Frontal projection, Lt wrist XR, subsequent exam —
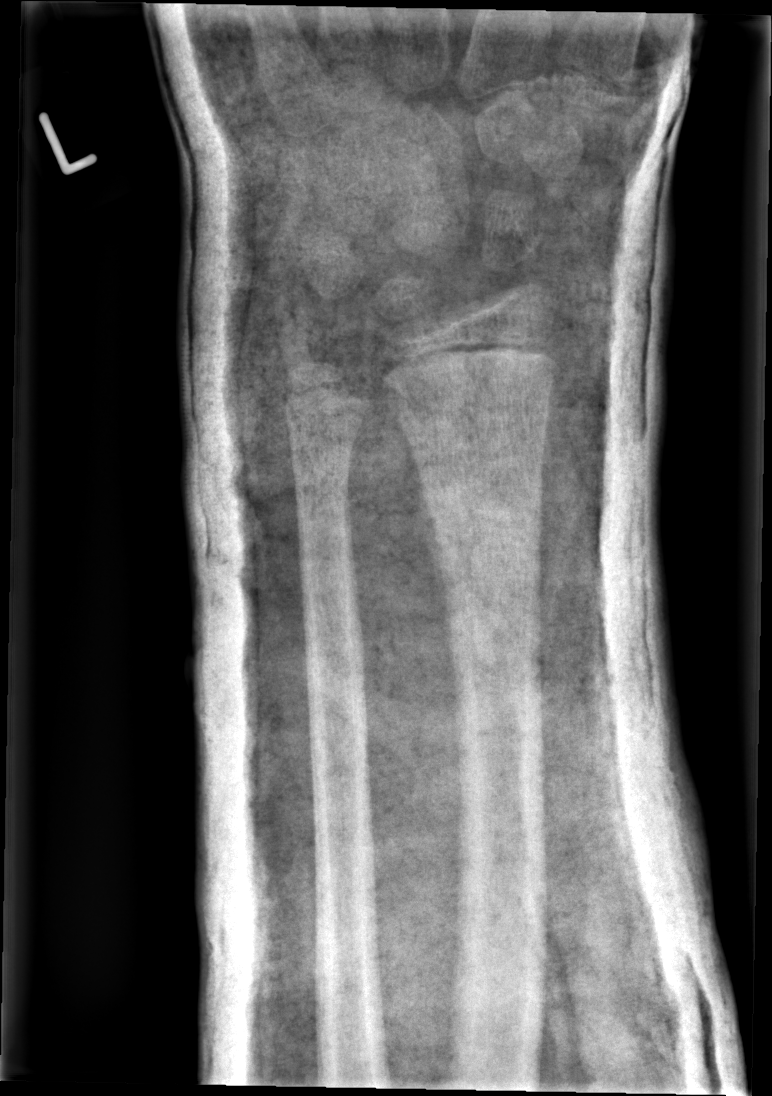 Fracture classified AO/OTA 23r-M/3.1; 23u-M/2.1. Fracture present but not clearly seen in this view.